Rt wrist plain film | lat projection | age 10.8 y, male —
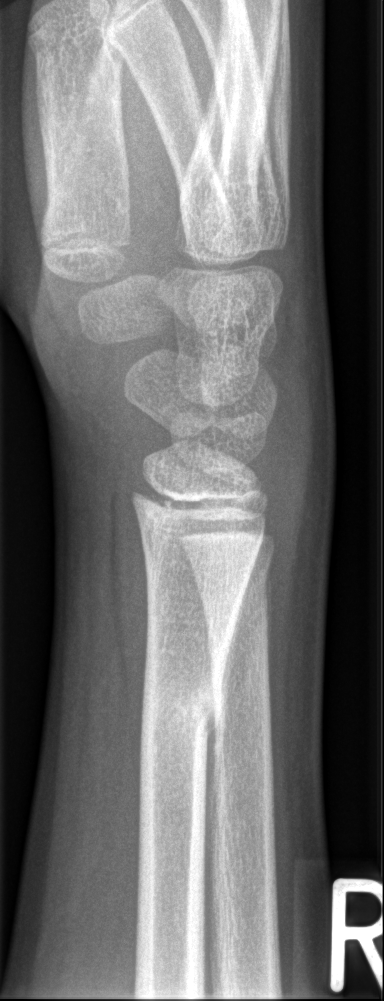 FINDINGS: Bone fracture: 137 651 230 771 | 190 548 279 621. AO/OTA classification: 23-M/2.1.